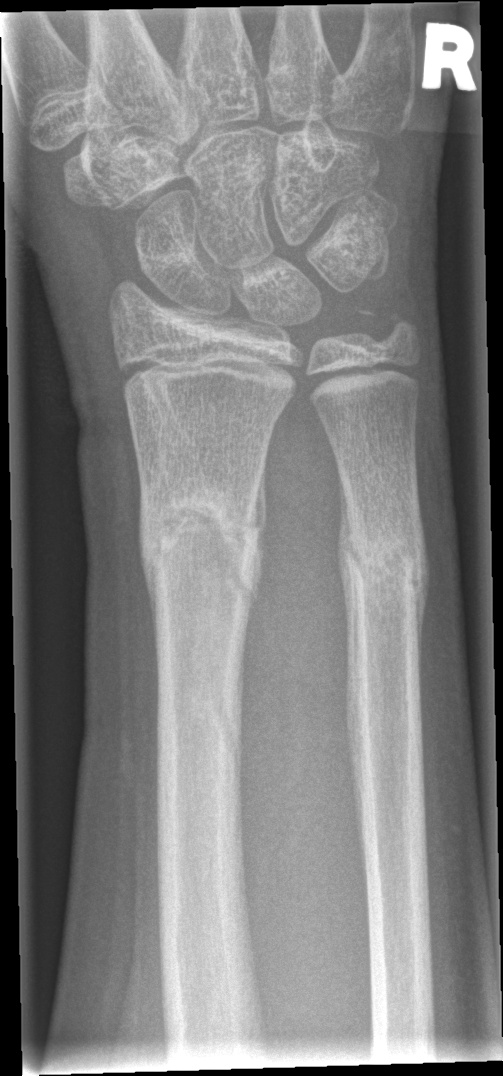 Frontal view; R plain radiograph of the wrist; pediatric patient (girl, age 11.3); Siemens; 503 x 1076 px
Fracture classified AO/OTA 23-M/3.1; 23u-E/7.
Bone fractures — <136,479>-<261,609>; <337,499>-<426,609>; <353,297>-<419,349>.
Periosteal thickening: <336,466>-<359,704>, <246,452>-<268,639>, <137,508>-<161,666>, <411,528>-<430,698>.
Osteopenic.